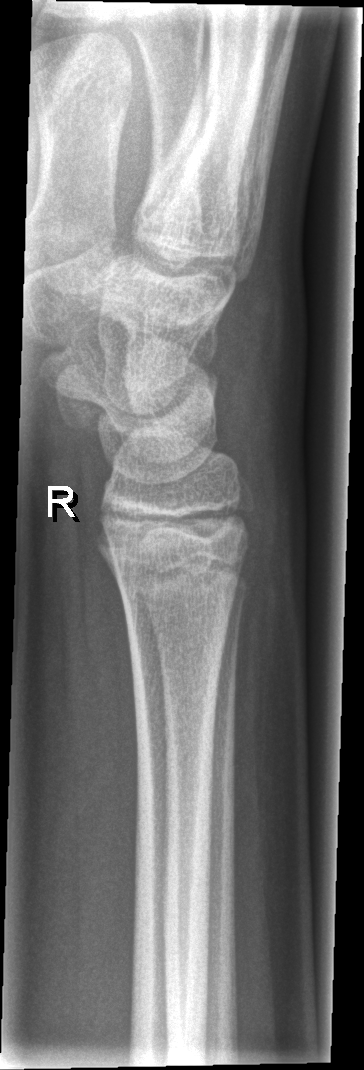 Lateral view | right wrist X-ray | detector: Siemens.
No fracture bounding box.